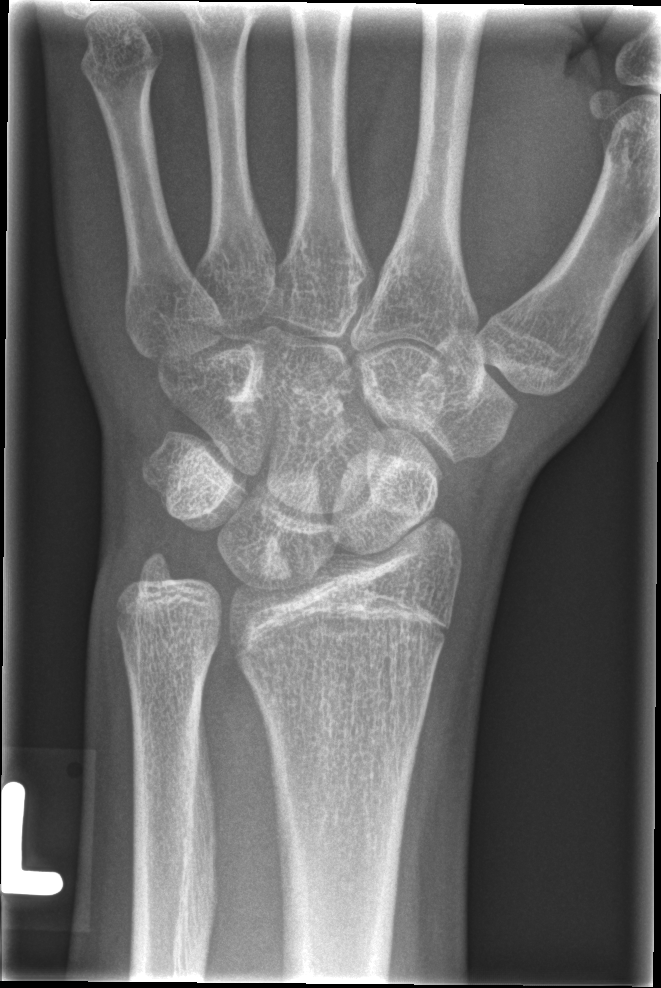

L wrist radiograph · frontal view · index exam · Siemens
Findings: No Fx annotated.